Right pediatric wrist radiograph; frontal view; age 7.8 y, boy; in cast:

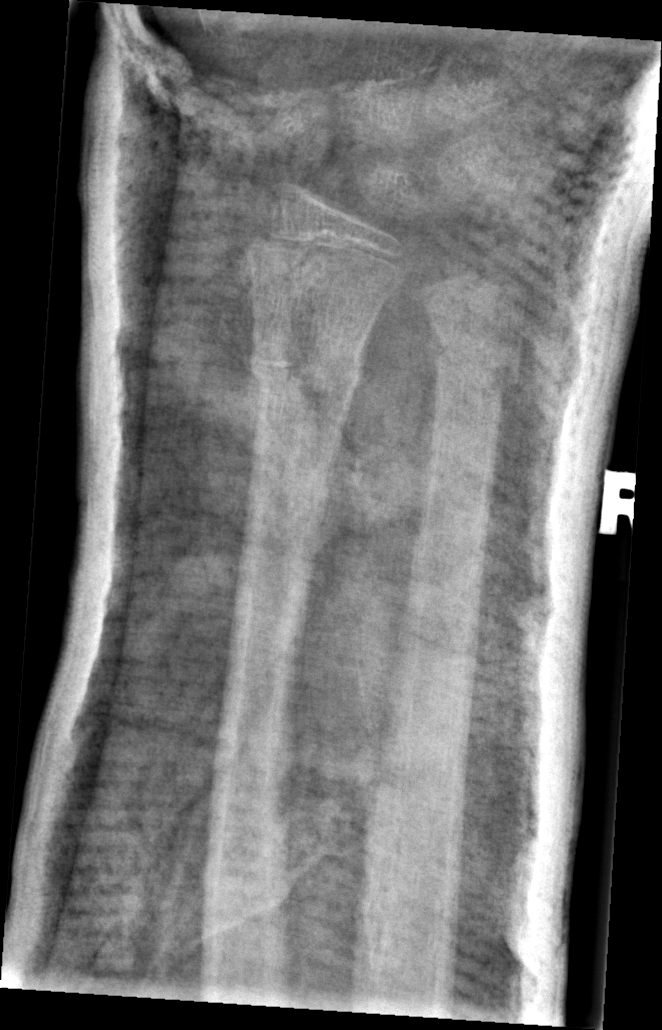
FINDINGS — AO code 23-M/3.1. Fx identified at [246, 331, 367, 409] [429, 330, 524, 399].